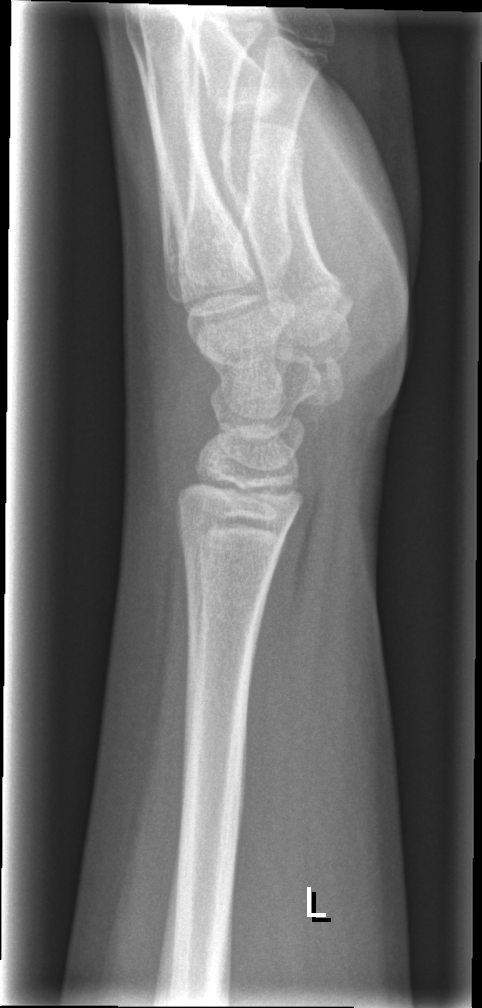

Left wrist radiograph; lateral view; 69.4 mm image width.
* No Fx annotated.